R wrist radiograph, lat projection, 465 x 1168 px — 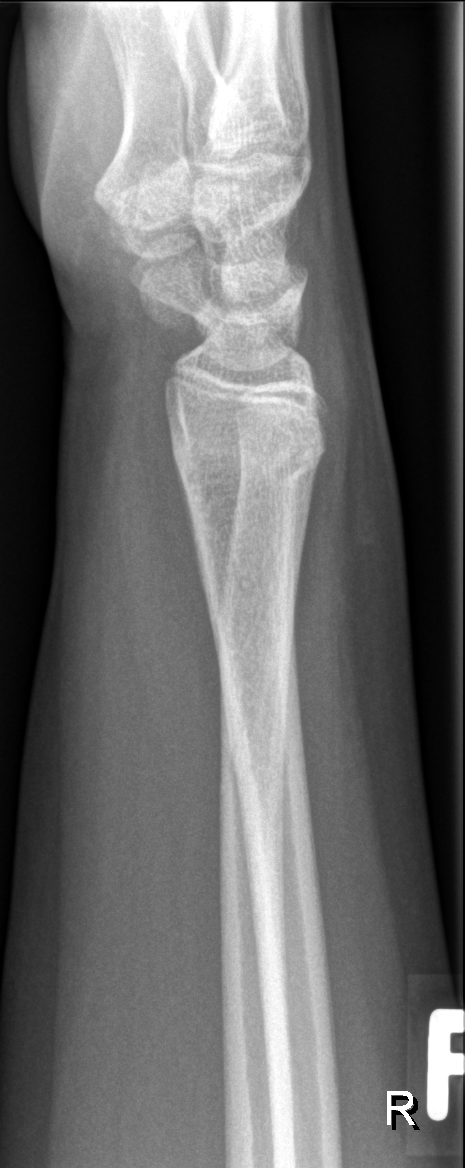 FINDINGS: (bounding boxes in image-pixel xyxy) Fx: <166,413>-<331,499>. Osteopenia. Fracture classified AO/OTA 23r-M/2.1; 23u-E/7.